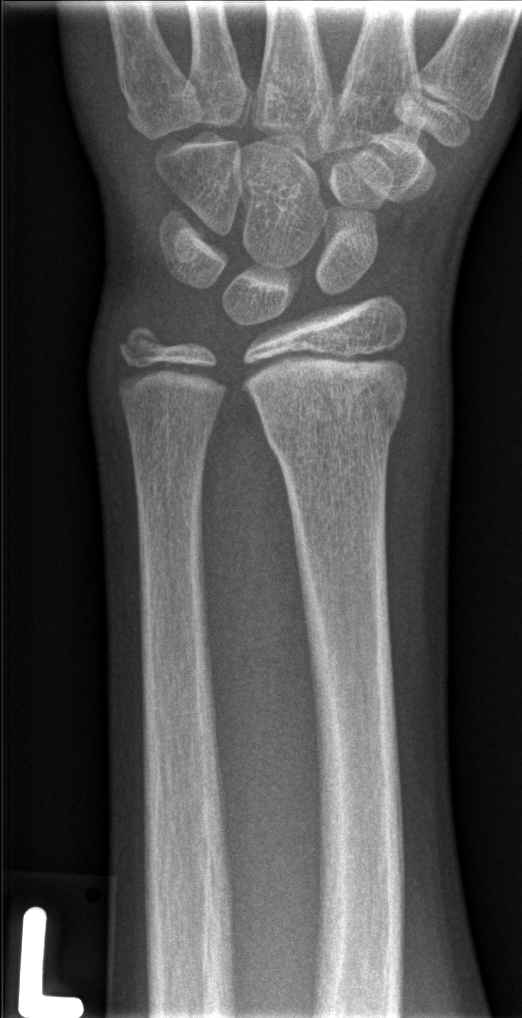 Left wrist XR, PA, presentation radiograph, 522x1018 —
(boxes as x1,y1,x2,y2 (top-left / bottom-right, pixel units))
Q: What is the AO/OTA classification?
A: AO/OTA classification: 23r-M/2.1; 23u-E/7
Q: Is there a fracture?
A: Fx — 255,371,409,459; 114,314,170,366